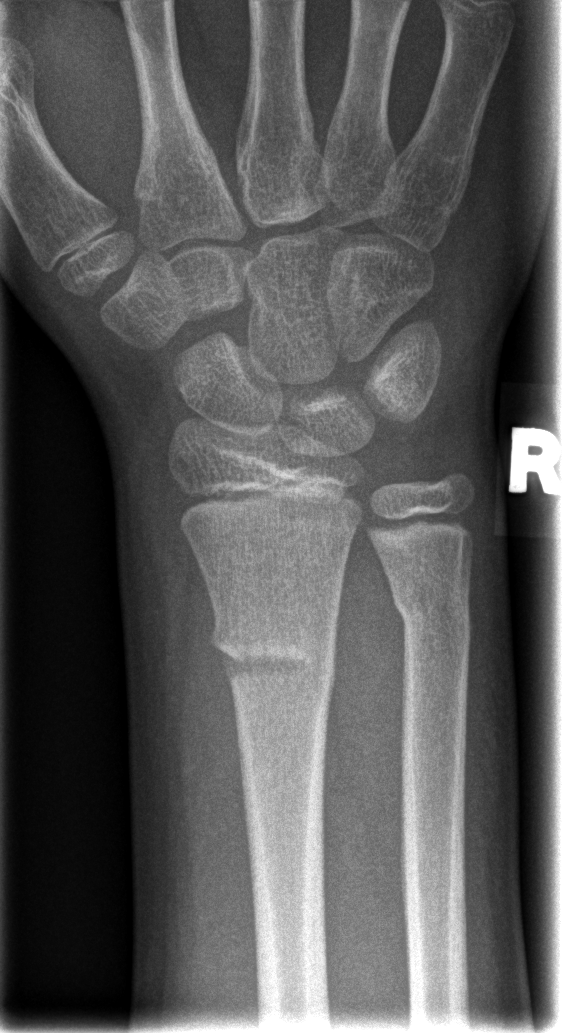
Posteroanterior; right wrist radiograph; 10.2-year-old male; presentation radiograph:
Pixel coordinates, top-left origin, xyxy.
AO/OTA classification: 23-M/2.1.
Bone fractures — <205,608>-<339,705>, <387,582>-<473,654>.